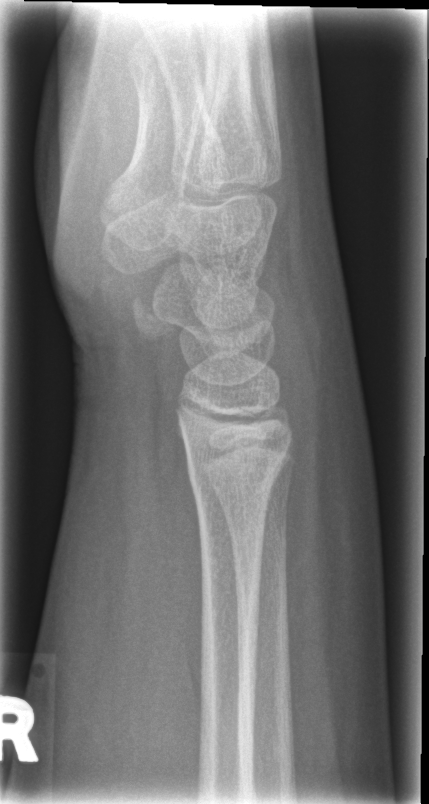

Right plain radiograph of the wrist | lateral projection | initial study | detector: Siemens.
* Boxes as x1,y1,x2,y2 (top-left / bottom-right, pixel units).
* One fracture at [x1=184, y1=436, x2=288, y2=504].